PA/AP projection | Rt wrist plain film | pediatric patient (boy, age 7.4).
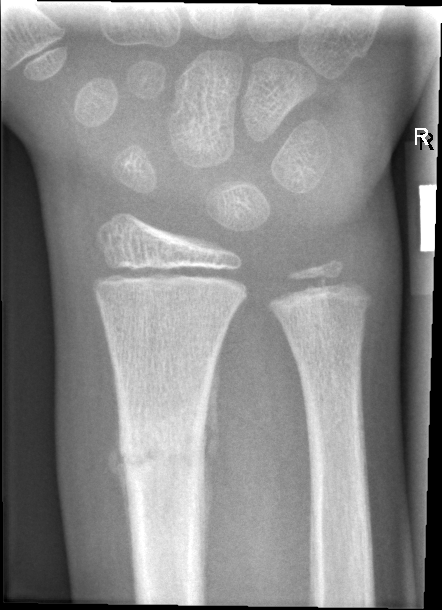 Periosteal thickening identified at (107, 385, 134, 577), (200, 341, 222, 576). Reduced bone mineral density. Fracture — (116, 415, 209, 494).